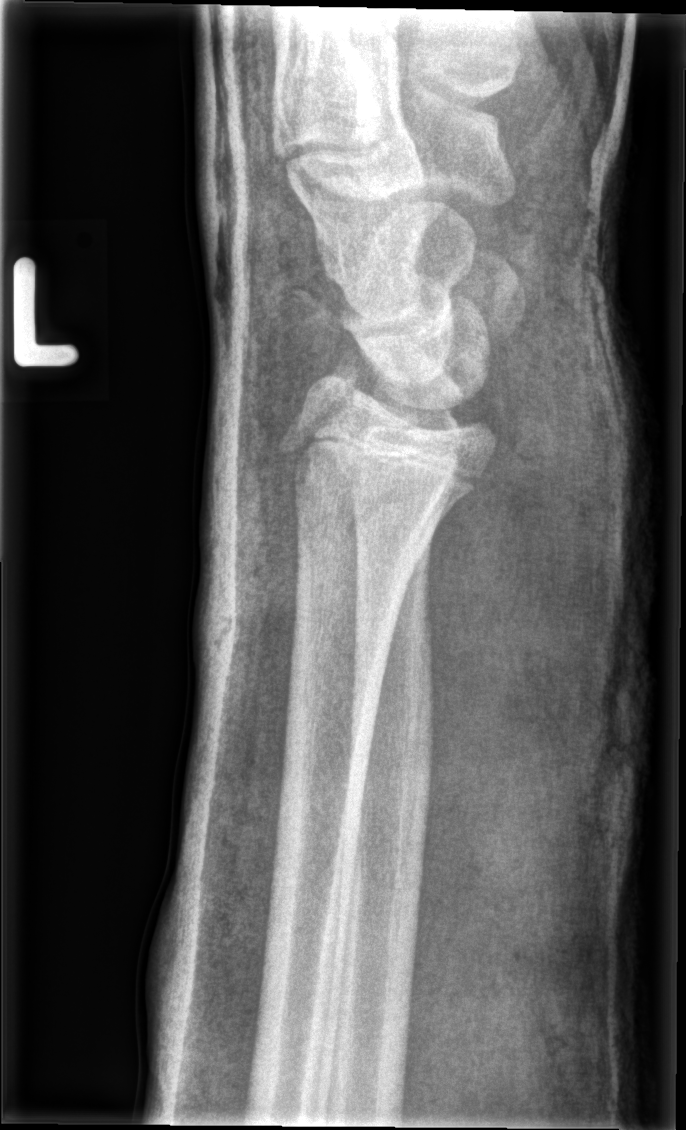

Left wrist XR, lat projection, 16.7y M, cast present, image width 98.8 mm
One Fx at 282 336 411 454. AO/OTA classification: 23r-E/7.